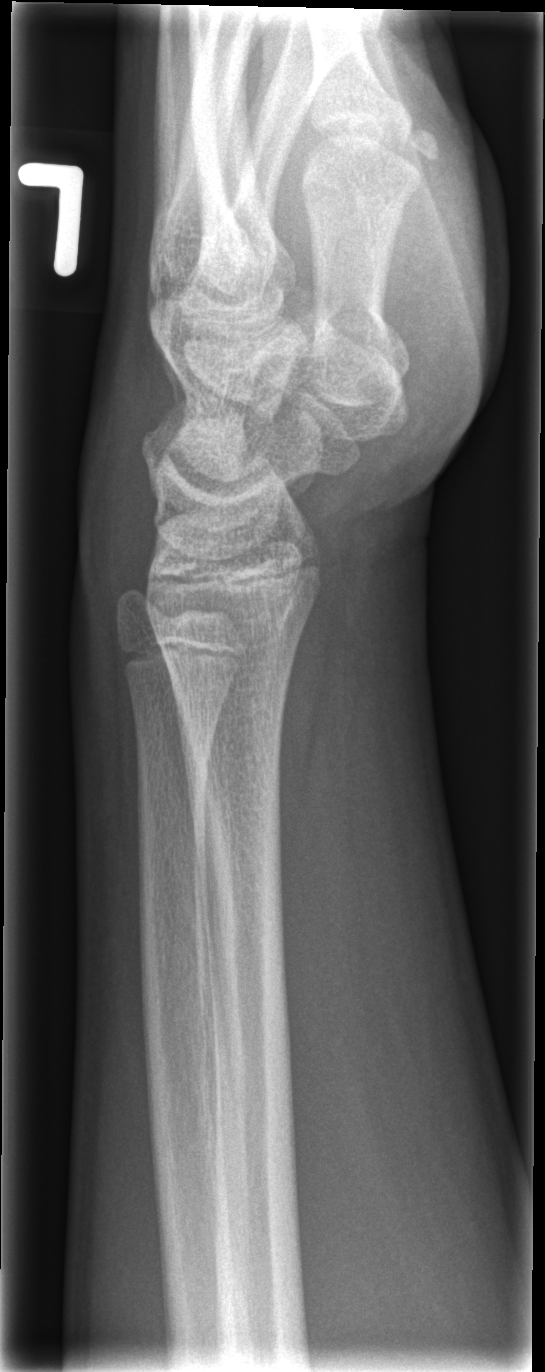 Lat, left wrist radiograph, pediatric patient (male, age 13.9), 545x1372.
(pixel coordinates, top-left origin, xyxy)
soft tissue abnormality = 1 @ 67,377,163,623
fracture = none labeled